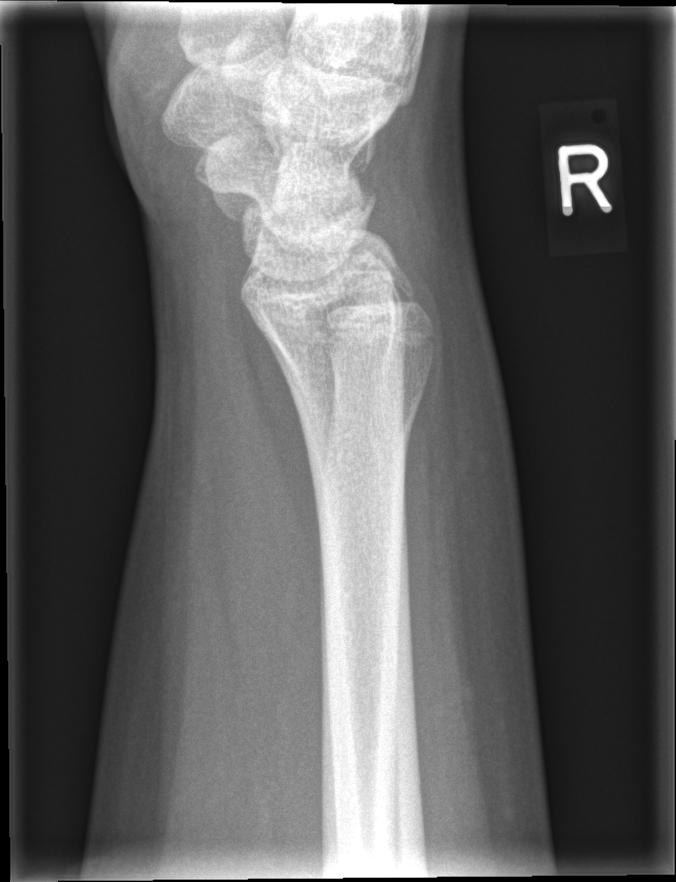
Rt wrist plain film; lat projection:
* No fracture annotation.